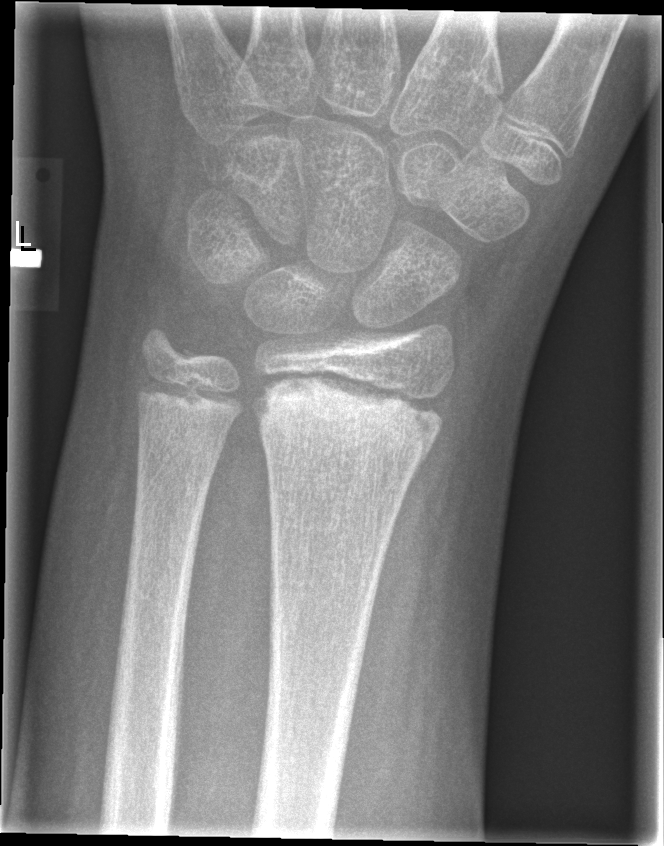 Left wrist XR, frontal projection, follow-up study, Siemens, 664 by 846 pixels.
(bounding boxes in image-pixel xyxy)
Fracture: 263 390 439 463 | 138 324 202 371
AO classification: 23r-E/2.1; 23u-M/2.1; 23u-E/7
Osteopenia: present